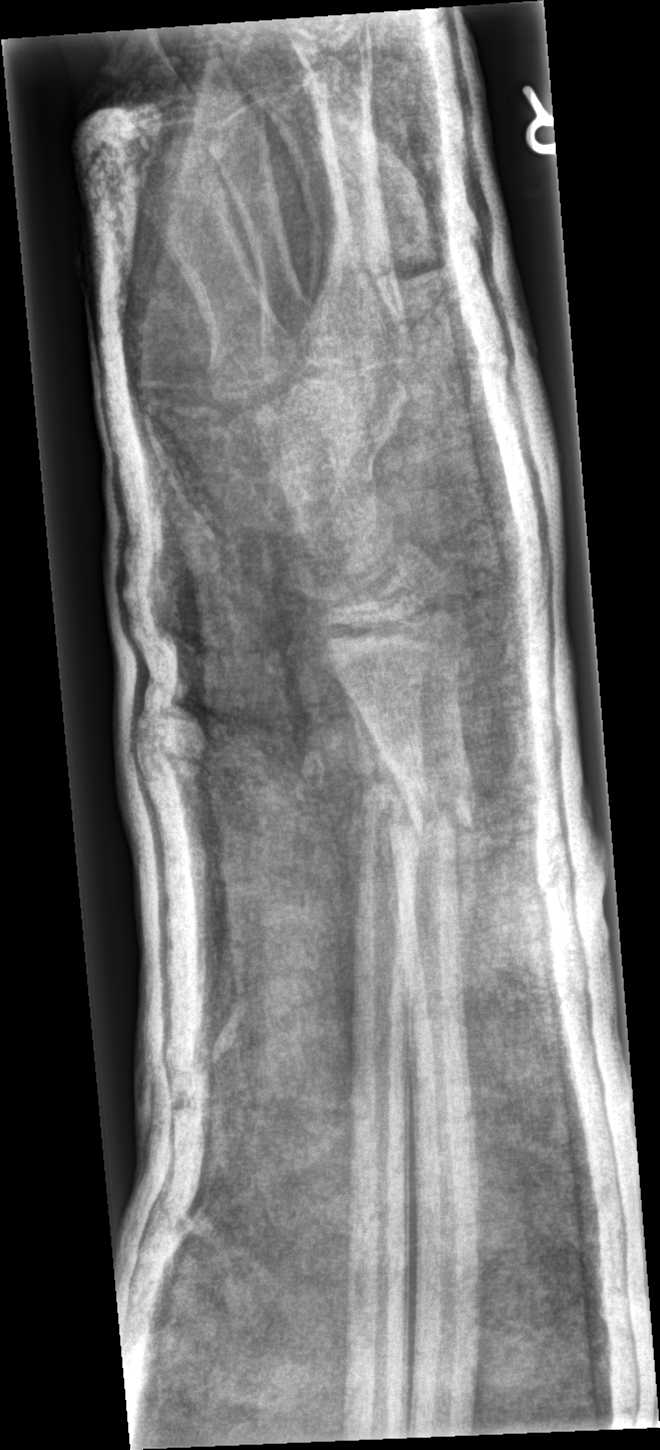 R wrist XR · lateral · pediatric patient (male, age 11.9) · imaged through cast
FINDINGS: Bone fracture: <360,781>-<481,861>.